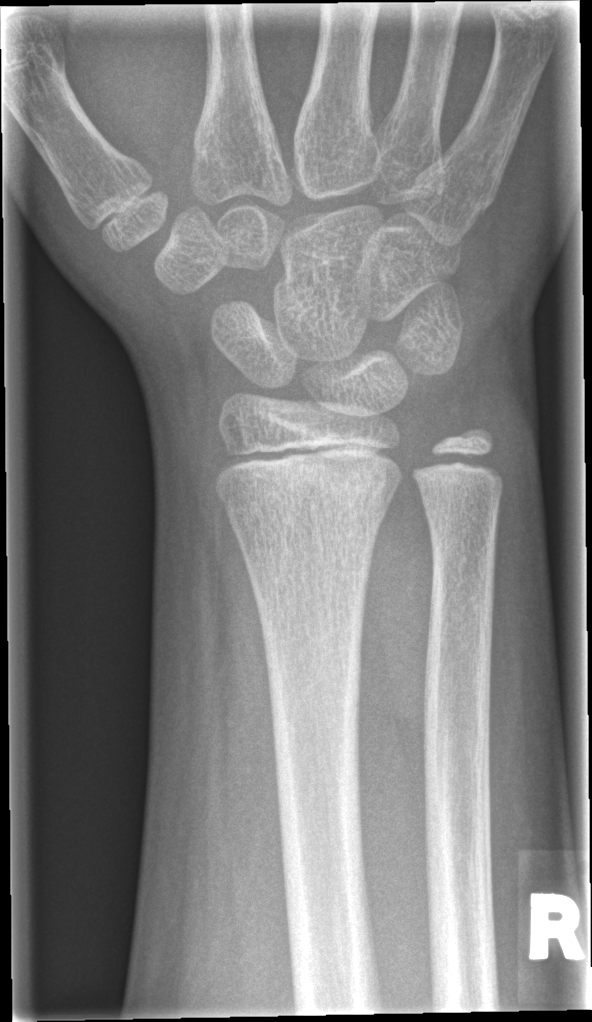

AP | right wrist radiograph | presentation radiograph | image size 592x1022
* Fracture: present but not clearly seen in this view.